Frontal · right wrist X-ray · acquired on Siemens · 73.2 mm image width:
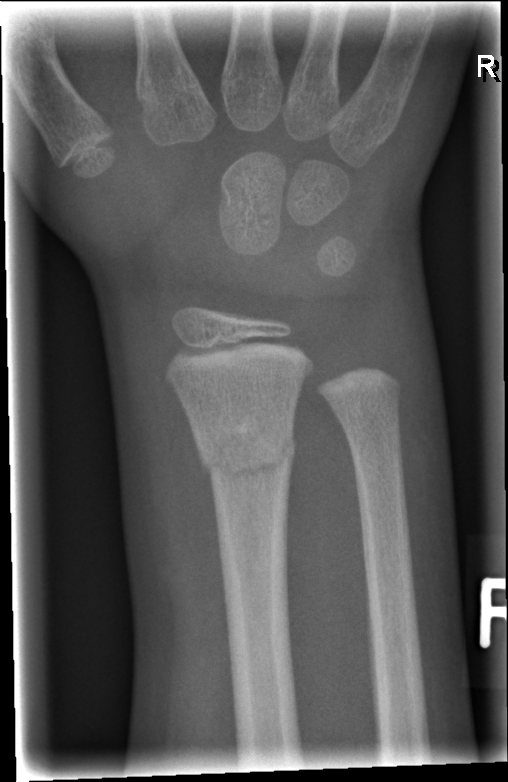
{"fracture": "1 @ <193,414>-<302,490>"}